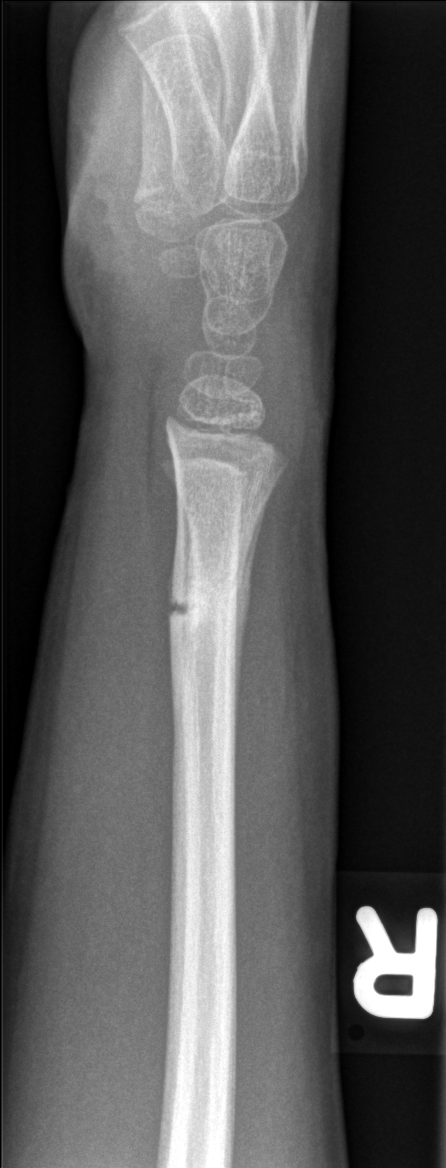

R wrist plain film | lateral view | follow-up study | acquired on Siemens | image size 446x1168:
  ao: 23r-M/3.1
  periostealreaction: bbox(237, 560, 252, 676)
  fracture: bbox(164, 548, 260, 653)
  osteopenia: present